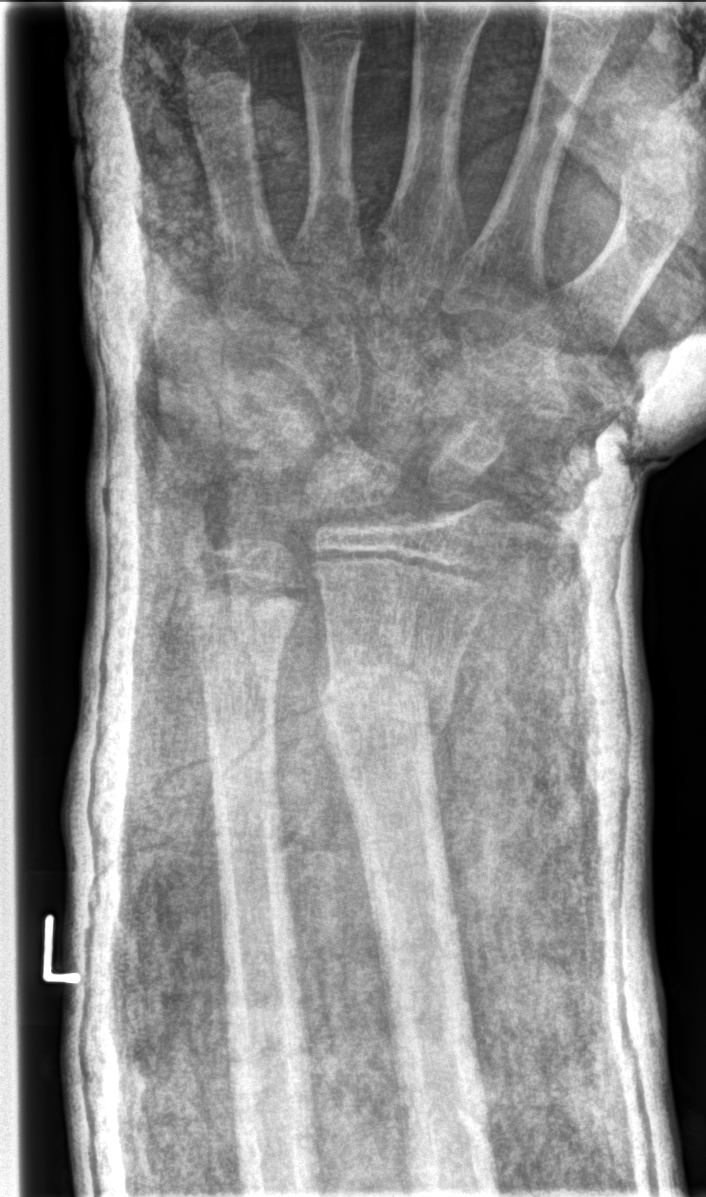

Lt wrist plain film · frontal projection · age 11.5 y, boy · 706 x 1197 px:
Q: Is there a fracture?
A: Fx — bbox(312, 642, 459, 741)
Q: What is the AO/OTA classification?
A: AO code 23r-M/3.1; 23u-E/2.1